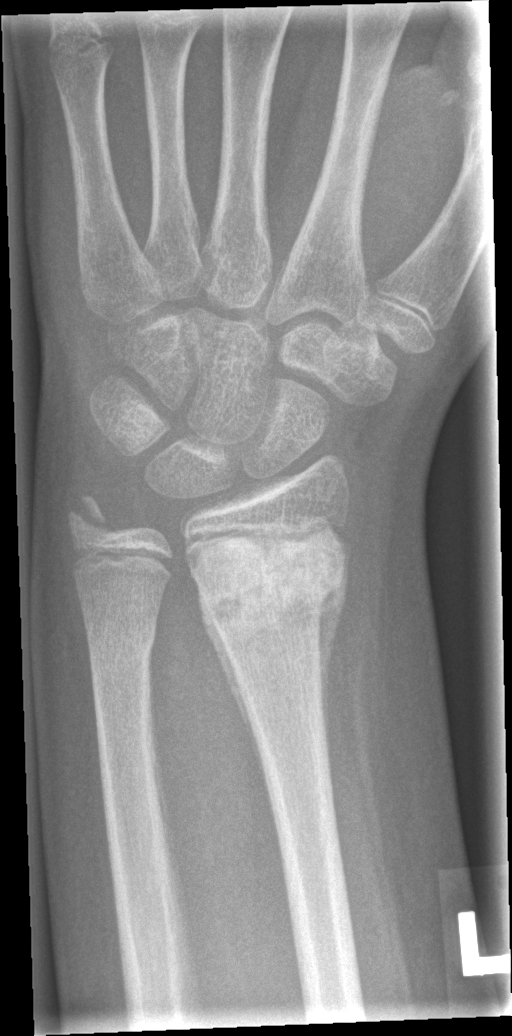
Left wrist pediatric wrist radiograph | frontal view
  # bounding boxes in image-pixel xyxy
  ao: 23r-M/3.1; 23u-M/2.1; 23u-E/7
  periostealreaction: 2 @ (left=201, top=587, right=271, bottom=794); (left=316, top=543, right=349, bottom=751)
  fracture: 3 @ (left=195, top=530, right=351, bottom=629); (left=83, top=613, right=161, bottom=670); (left=62, top=487, right=118, bottom=541)